Lateral, L wrist X-ray, initial study, 507x1238: 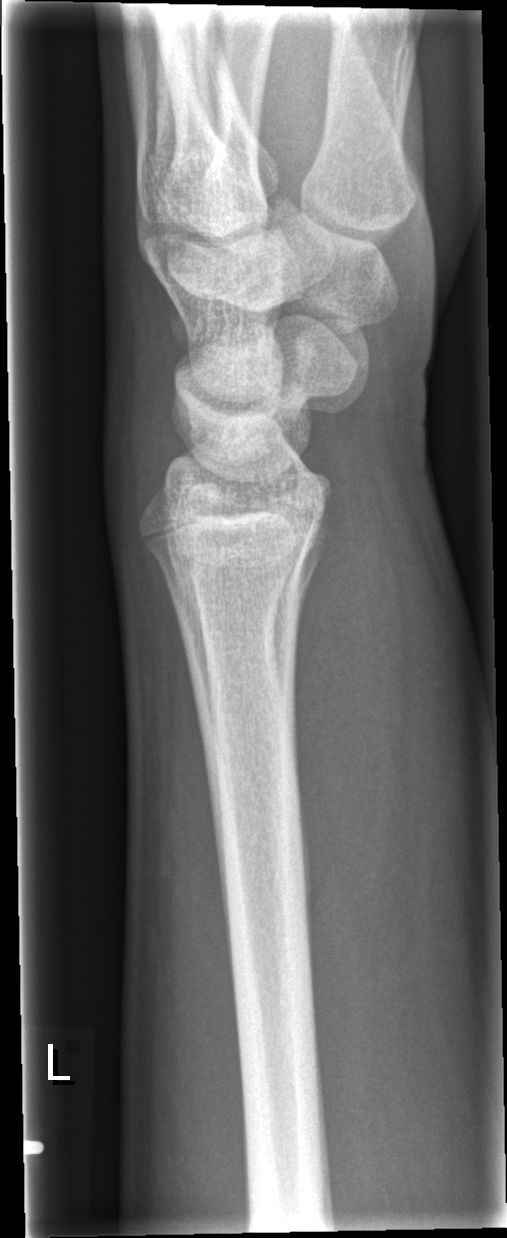 bone fracture = none labeled